Right plain radiograph of the wrist · lat projection · age 12.5 y, female — 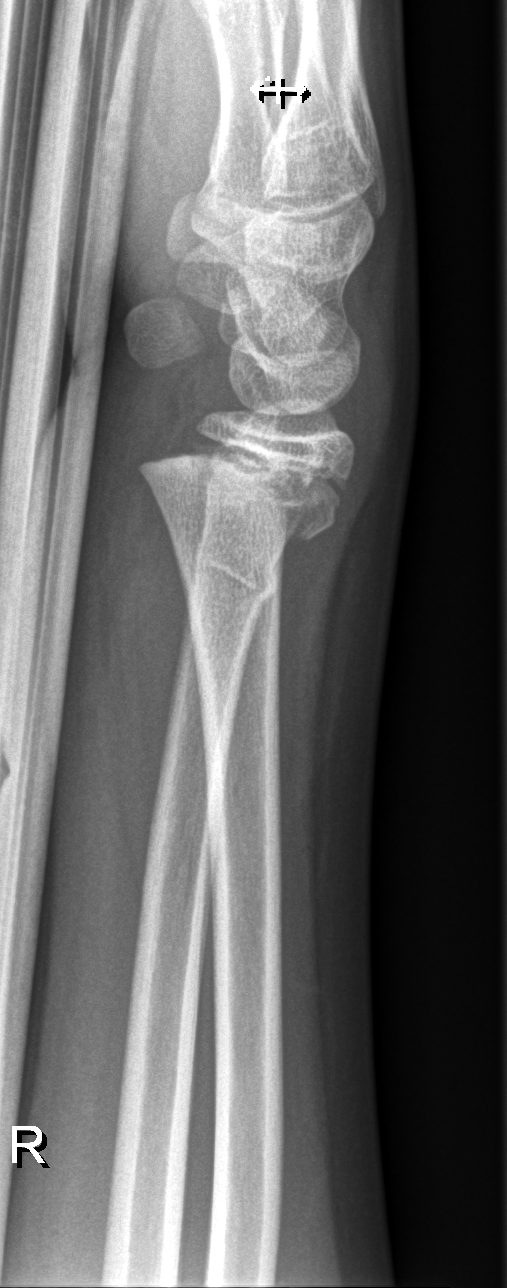

FINDINGS: (pixel coordinates, top-left origin, xyxy) Fx: bbox(136, 426, 349, 545) bbox(189, 543, 279, 612).